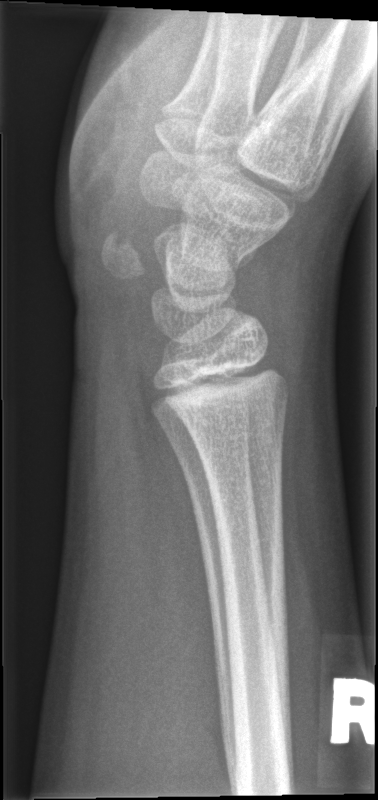 Rt plain radiograph of the wrist; lateral projection; initial study:
No fracture bounding box.